Posteroanterior; Lt wrist XR; age 4.5 y, male; index exam; acquired on Siemens; 71.3 mm image width.

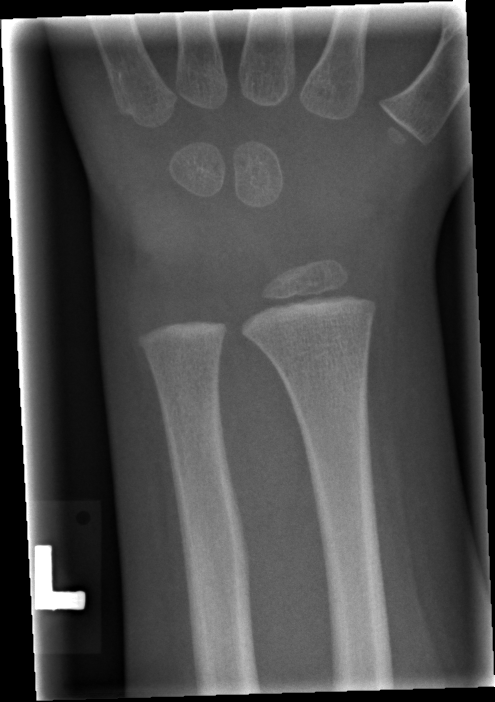 Q: Is there a fracture?
A: No Fx annotated